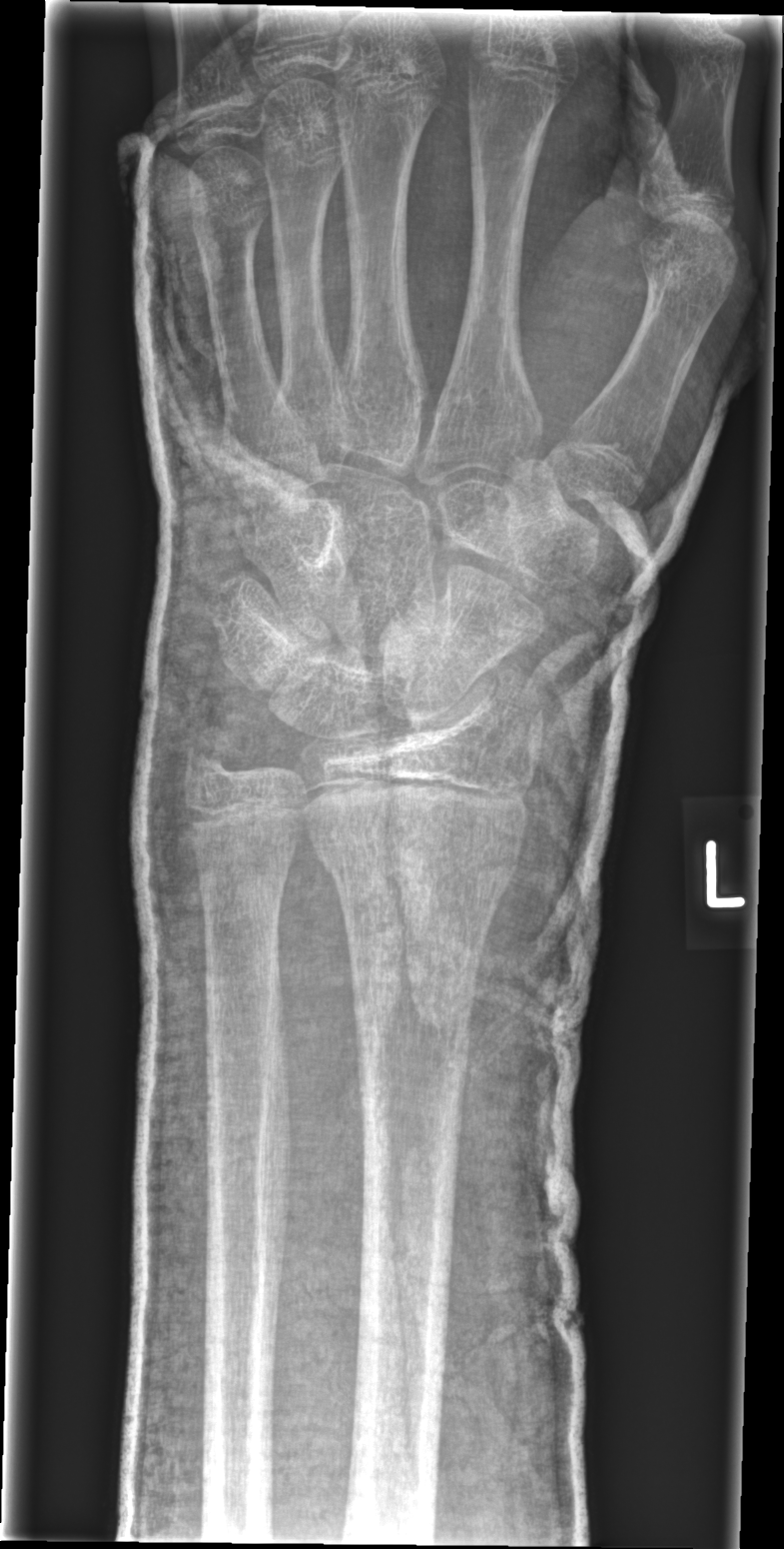
Left wrist X-ray; AP view; 13.9-year-old boy; 784 by 1549 pixels:
Bounding boxes in image-pixel xyxy.
Fx identified at [x1=311, y1=808, x2=527, y2=916]; [x1=183, y1=721, x2=247, y2=788].
AO code 23r-M/3.1; 23u-E/7.